Rt plain radiograph of the wrist; frontal; 7.6y F.

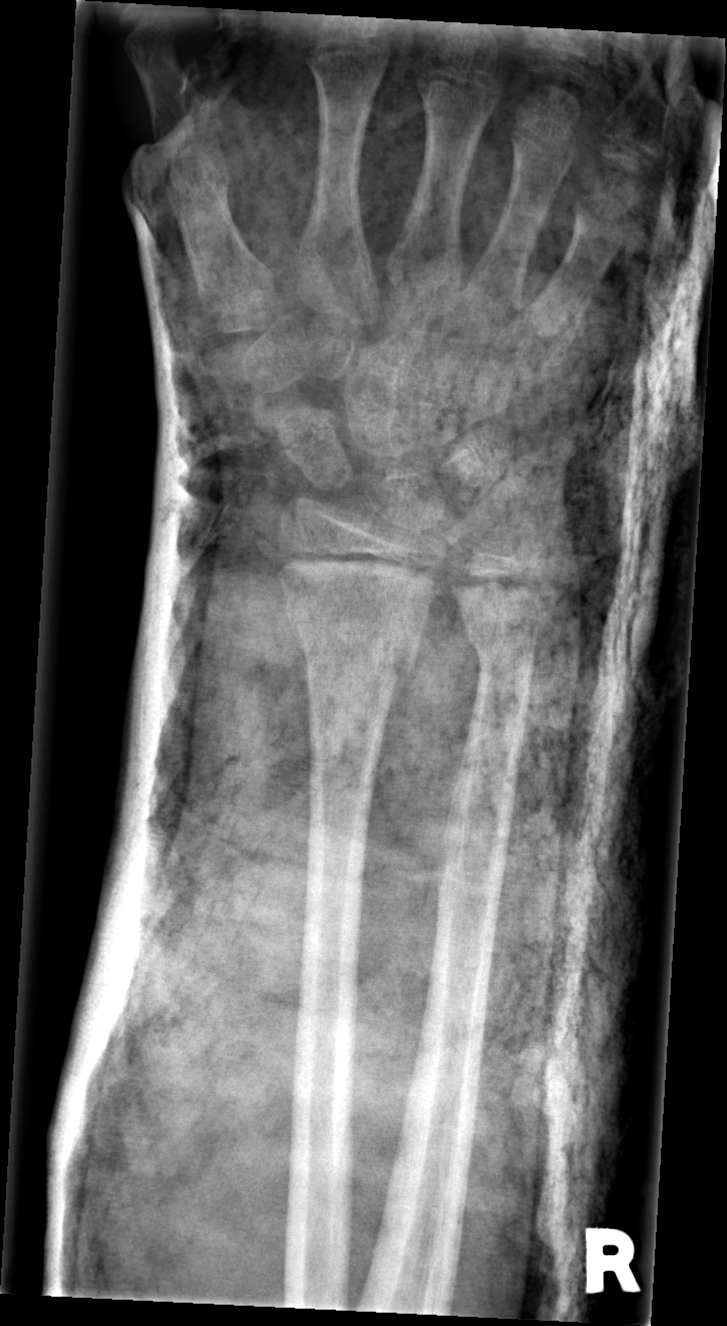

- Coordinates are [x1, y1, x2, y2] in image pixels.
- AO/OTA classification: 23r-M/3.1; 23u-M/2.1.
- Fracture identified at <285,593>-<426,697>; <458,603>-<550,672>.